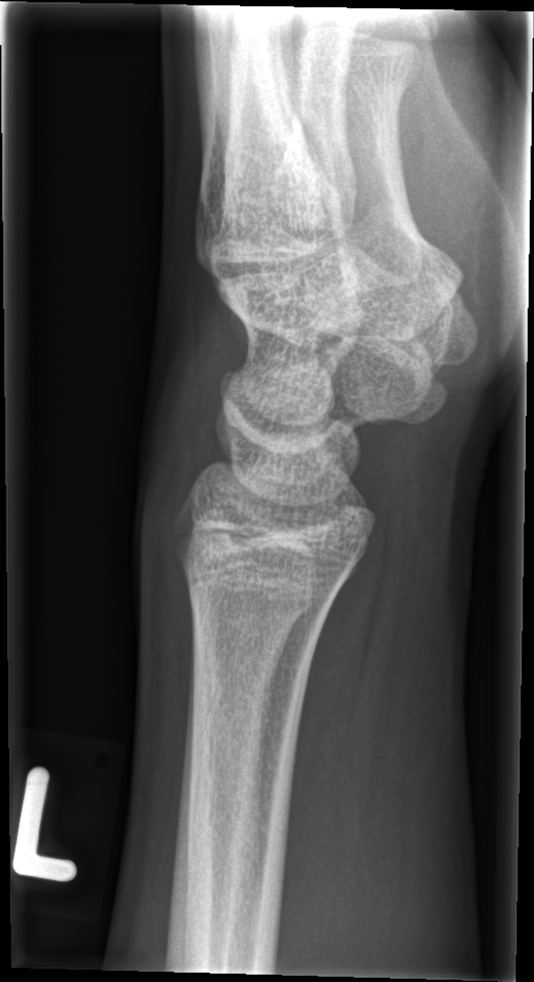

Lateral projection, left pediatric wrist radiograph, presentation radiograph, diagnosis uncertain
FINDINGS — Fracture: none labeled.